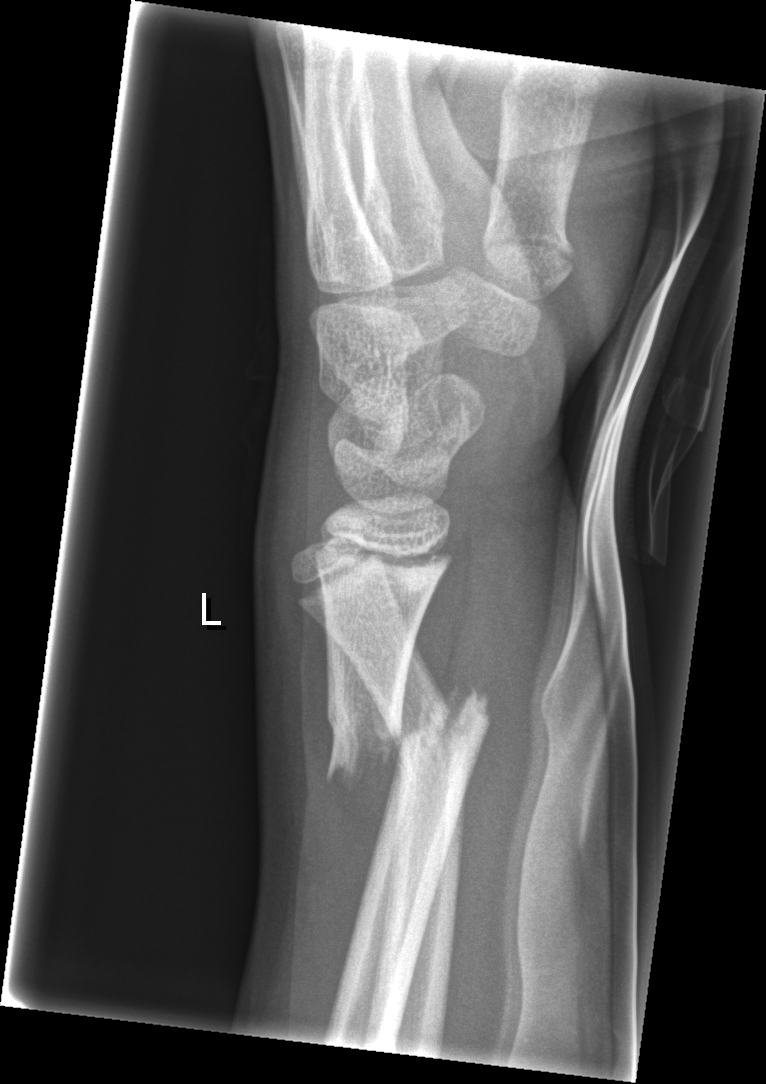 Lateral; left wrist X-ray; 9.9-year-old boy; image 110.3 mm wide.
fracture: [x1=320, y1=673, x2=496, y2=791]